Posteroanterior · left plain radiograph of the wrist · pediatric patient (boy, age 16.5) — 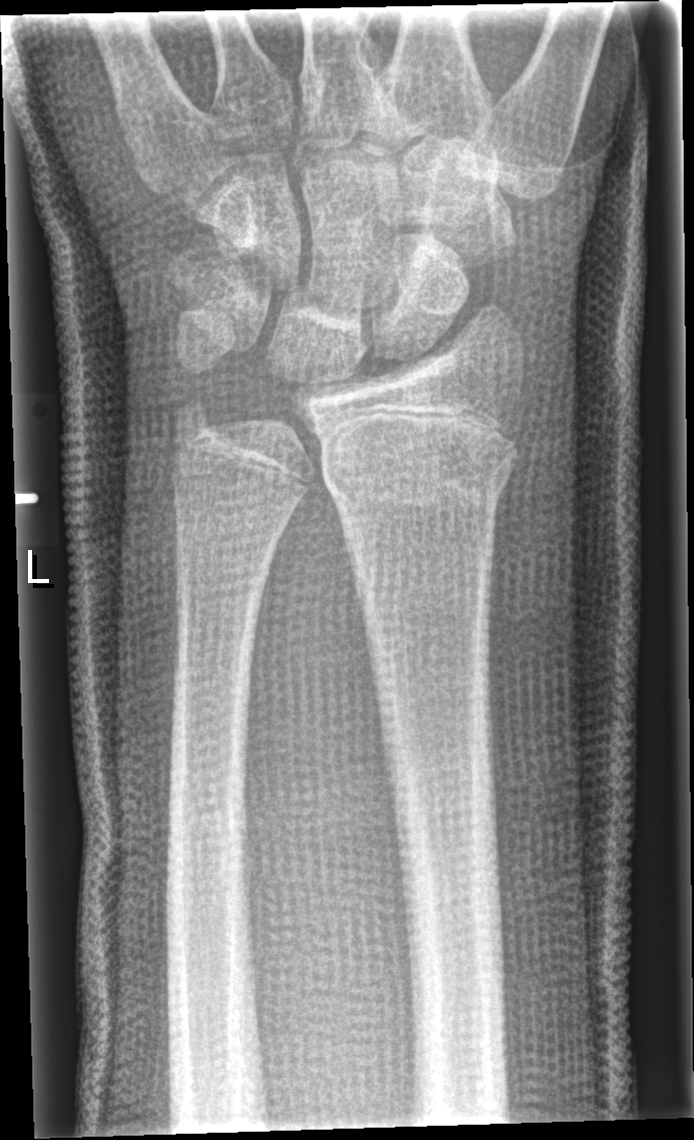

FINDINGS — (boxes as x1,y1,x2,y2 (top-left / bottom-right, pixel units)) Bone fracture: 318,412,520,513
  166,387,225,448.